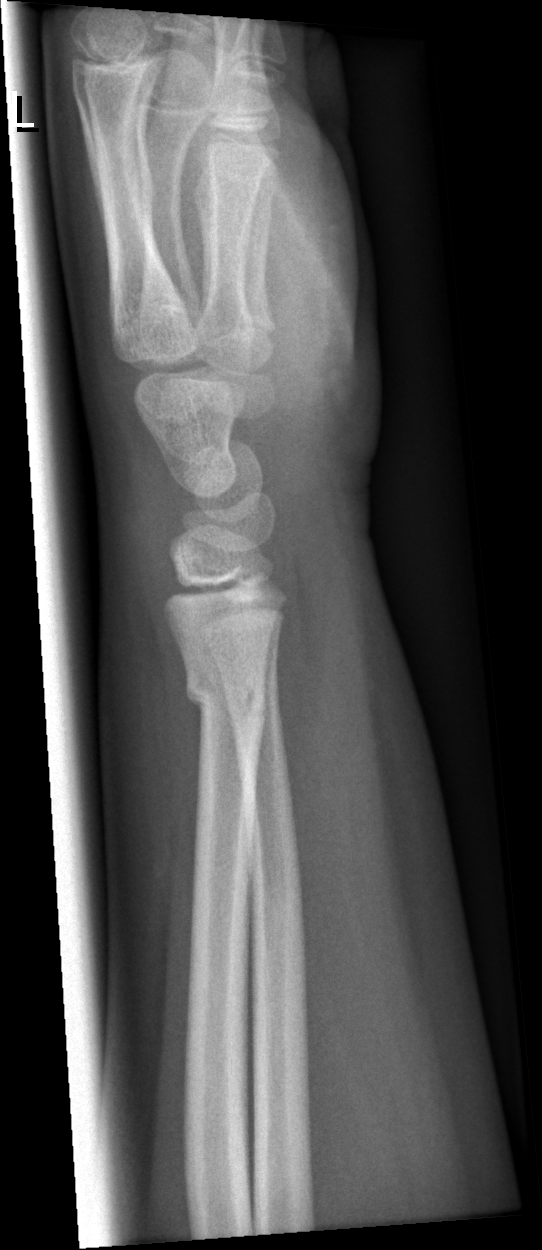
Left wrist X-ray, lat view.
fracture = (left=182, top=665, right=271, bottom=735)
AO classification = 23r-M/3.1